Lateral | R wrist XR | detector: Siemens 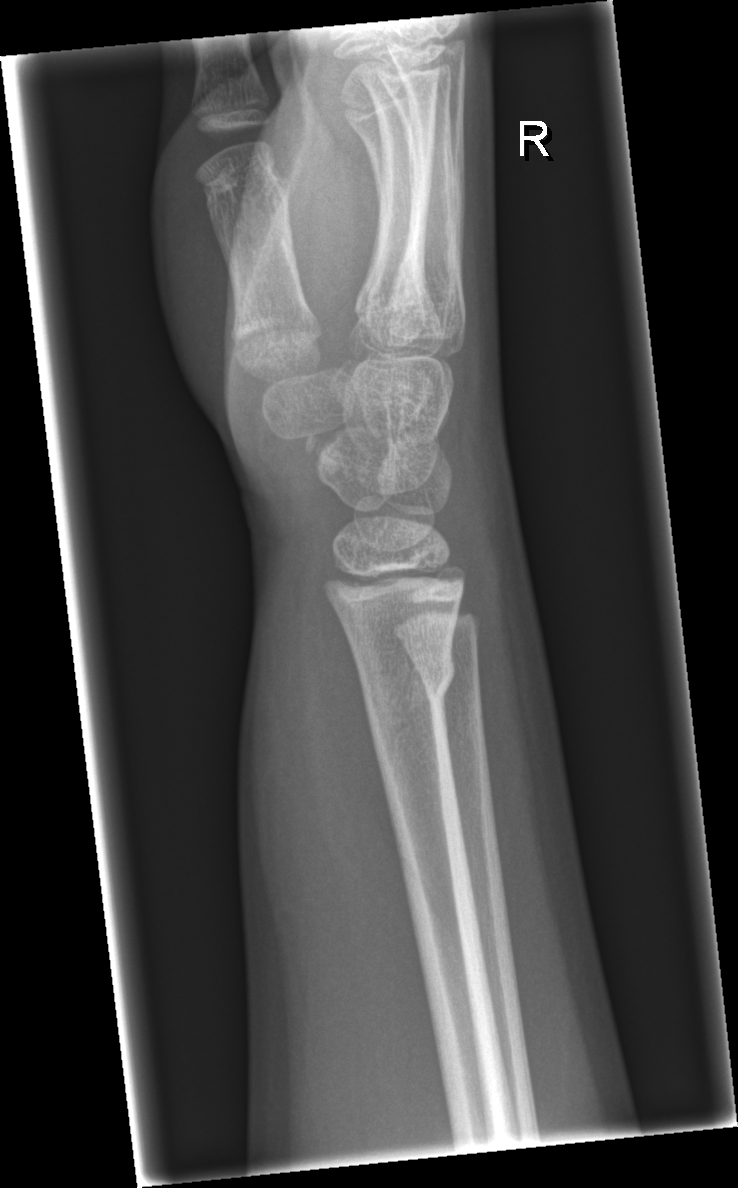 {"_coords": "bounding boxes in image-pixel xyxy", "ao": "23r-M/2.1", "fracture": "1 @ <356,654>-<459,720>", "pronatorsign": "<292,561>-<429,925>"}